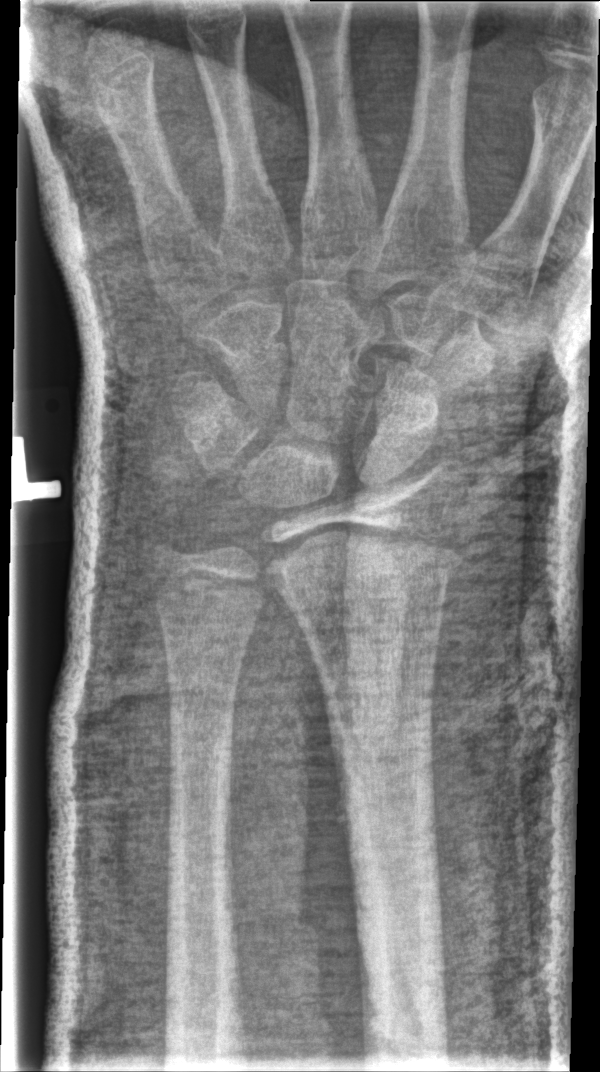 Left wrist XR; PA view; pediatric patient (boy, age 11.7); follow-up study.
* AO/OTA classification: 23r-E/2.1.
* Fx: (262, 526, 465, 618).